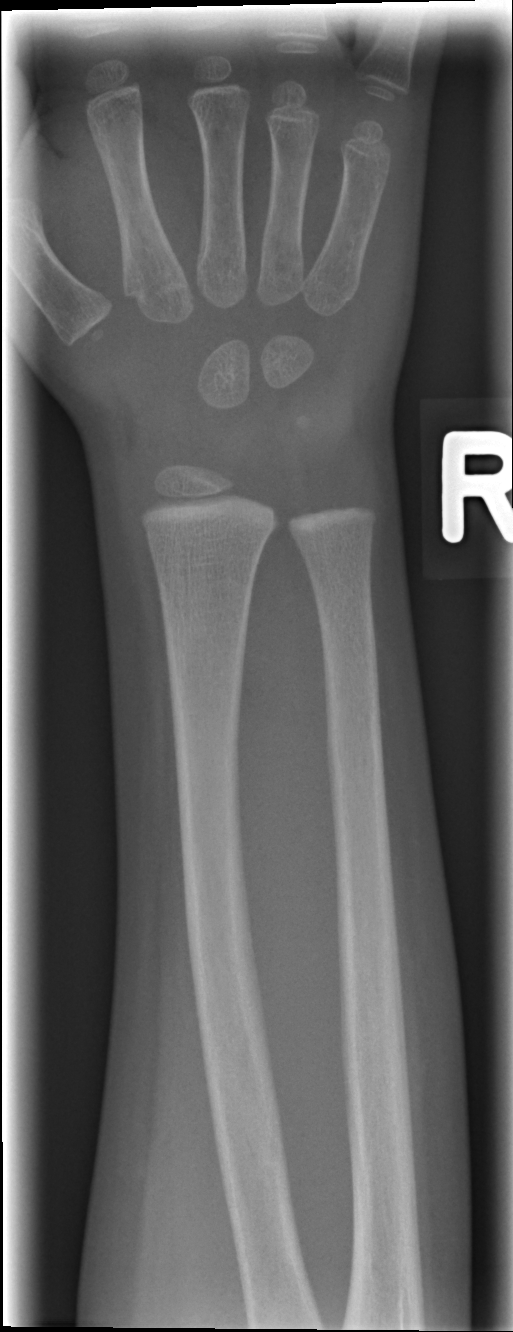

Right wrist pediatric wrist radiograph · frontal view · age 4.5 y, boy:
Q: Any fracture seen?
A: No fracture annotation